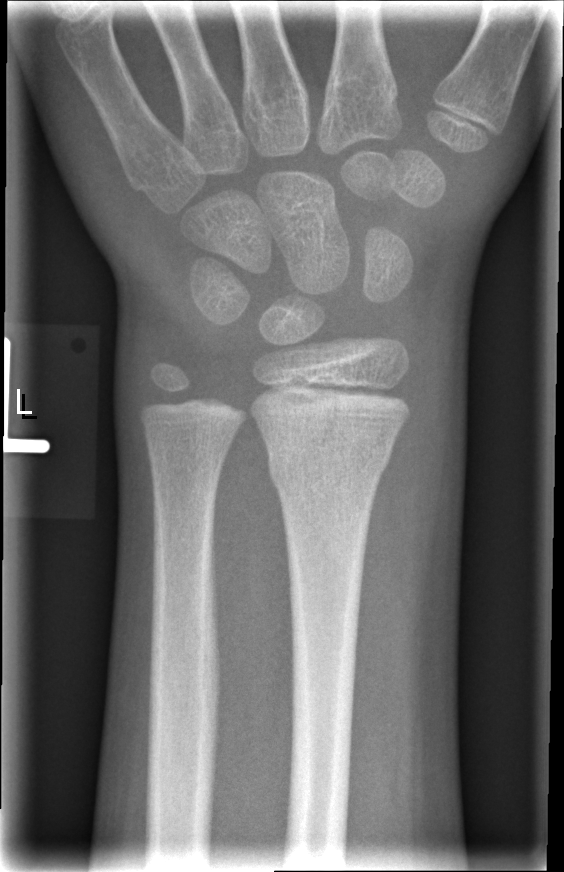 L wrist plain film · PA · 8y M · 81.2 mm image width · 564 by 872 pixels
ao: 23r-M/2.1
fracture: 1 @ 262 433 394 487